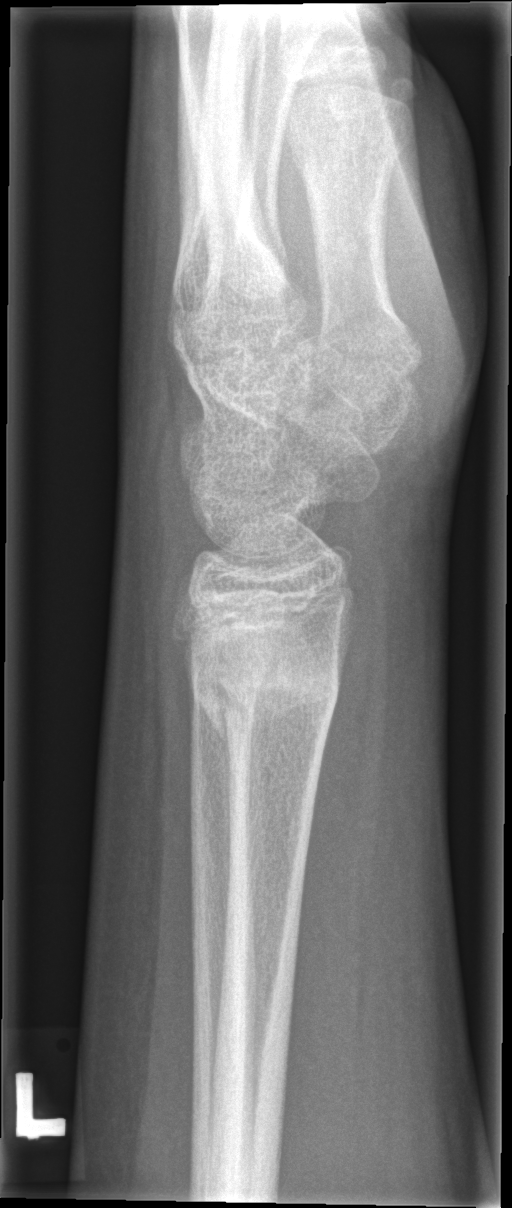

L wrist plain film, lat, follow-up
FINDINGS — (bounding boxes in image-pixel xyxy) Reduced bone mineral density. AO/OTA classification: 23r-M/3.1; 23u-M/2.1. Fx: <185,652>-<344,740>.